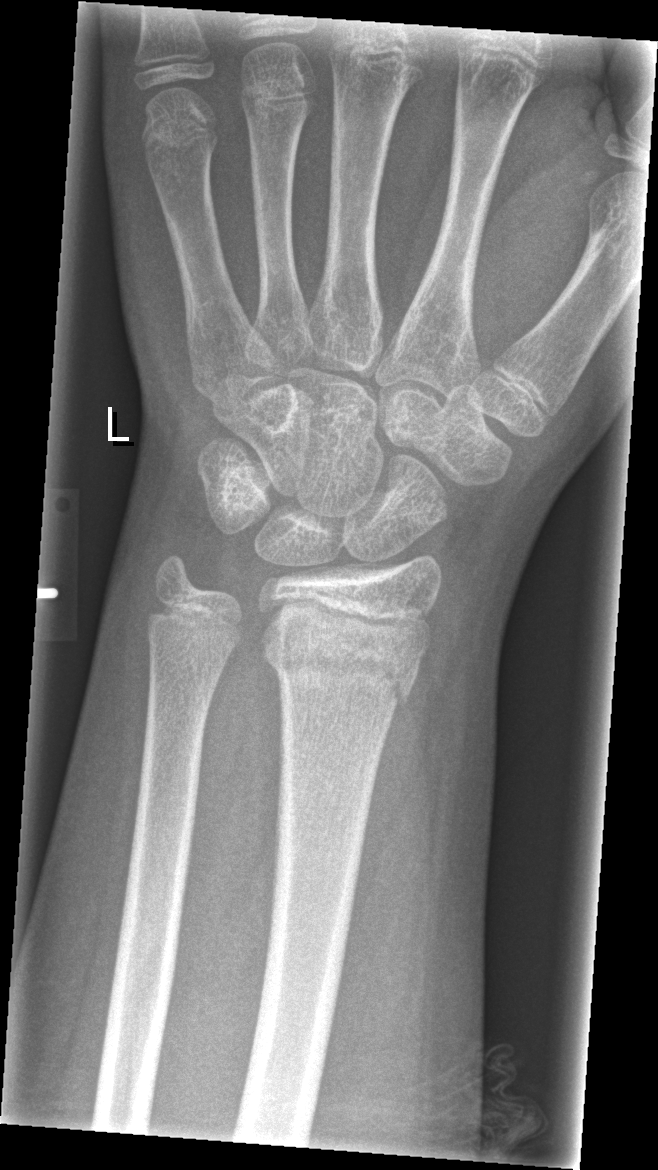 Left wrist XR · posteroanterior · index exam
Boxes as x1,y1,x2,y2 (top-left / bottom-right, pixel units). AO code 23r-M/3.1. One fracture at <258,618>-<428,711>.